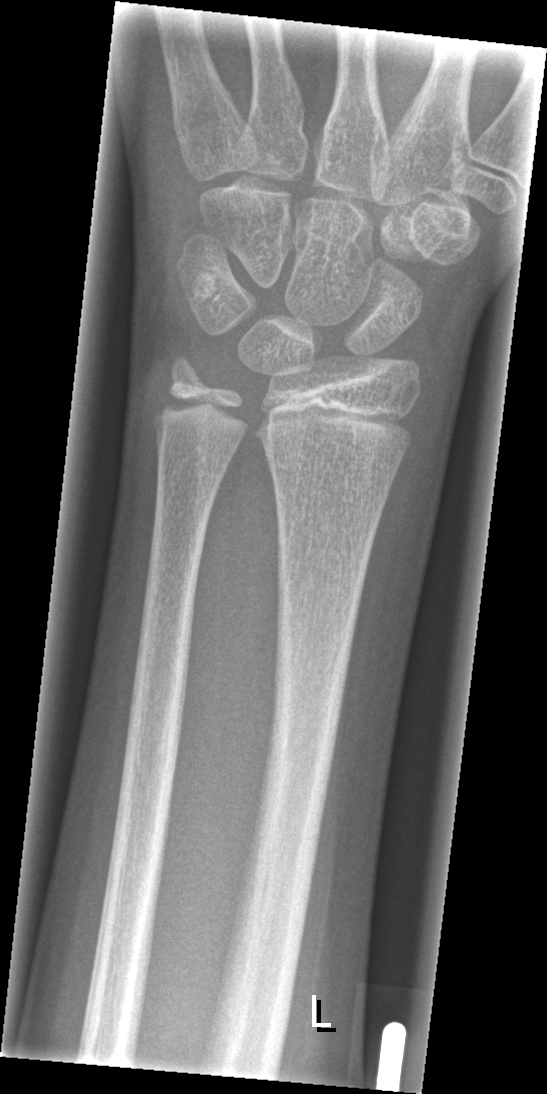
Left wrist radiograph | frontal view | girl, 10.7 yo —
FINDINGS: Fx: none.